Right wrist pediatric wrist radiograph; posteroanterior; 14.7y F.

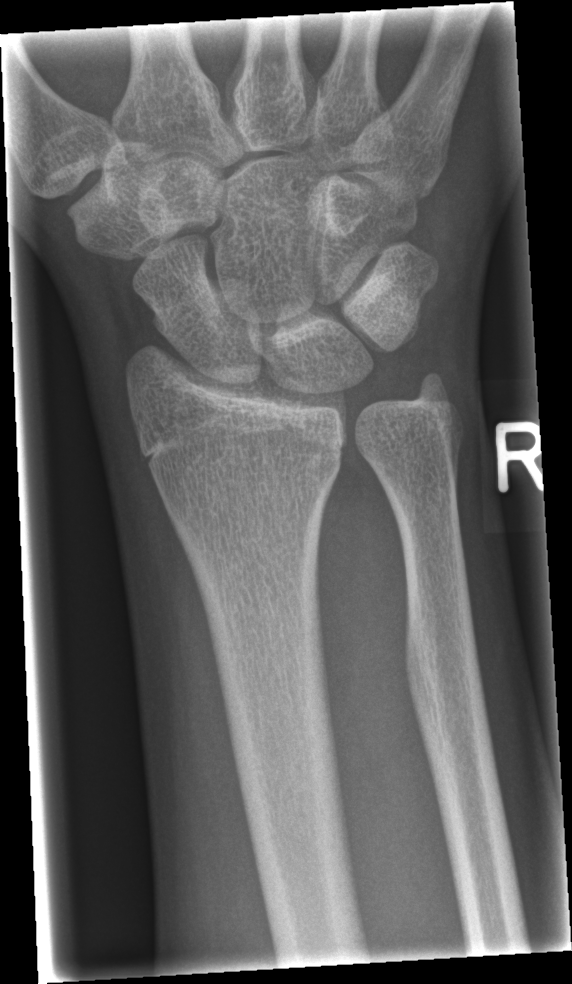
{
  "fracture": "none labeled"
}